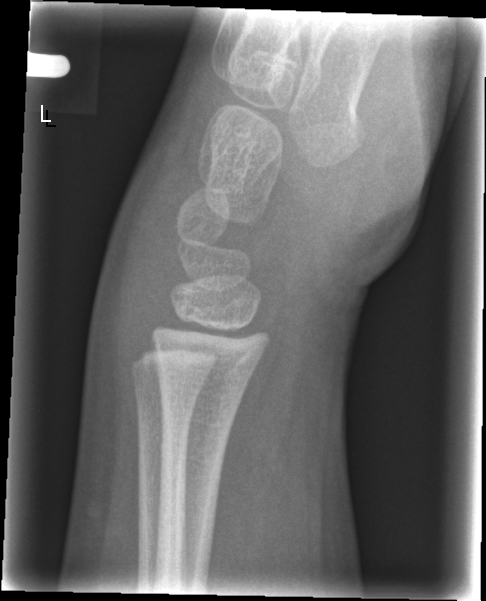

Lt plain radiograph of the wrist, lat view, 70.0 mm image width —
fracture: none labeled